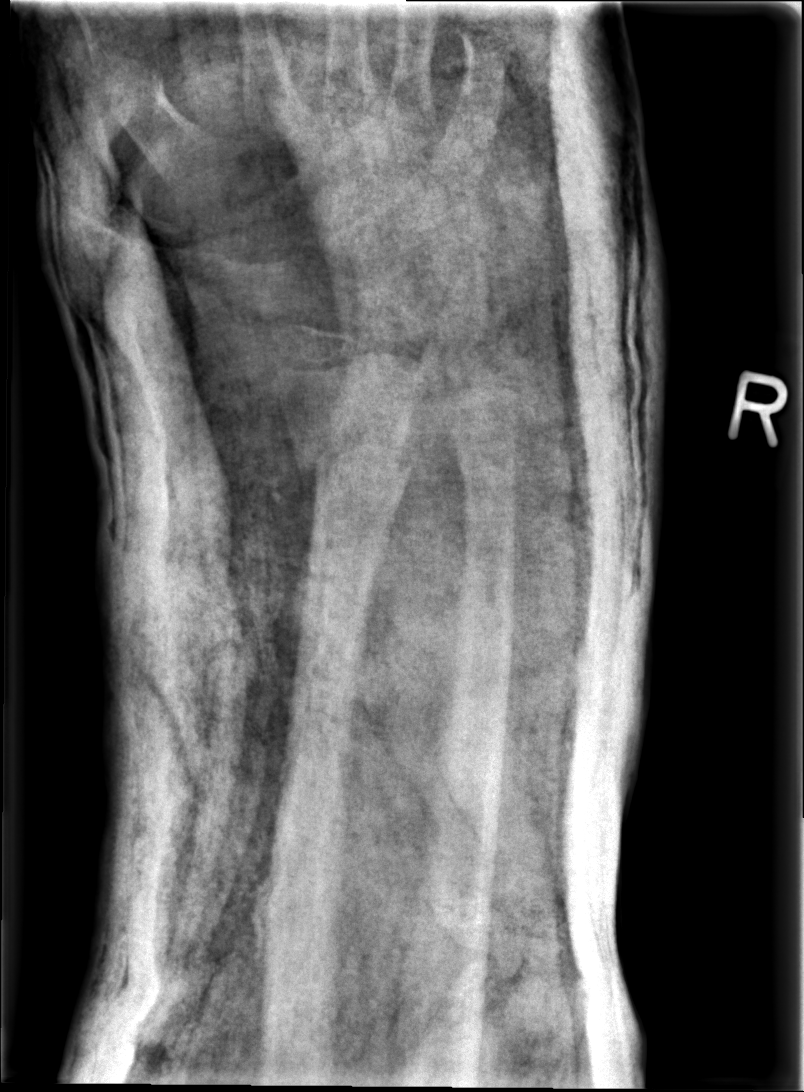

Right wrist radiograph, PA projection, subsequent exam, cast in situ:
Findings: (pixel coordinates, top-left origin, xyxy) Fracture — (286, 402, 422, 525). AO code 23-M/3.1.